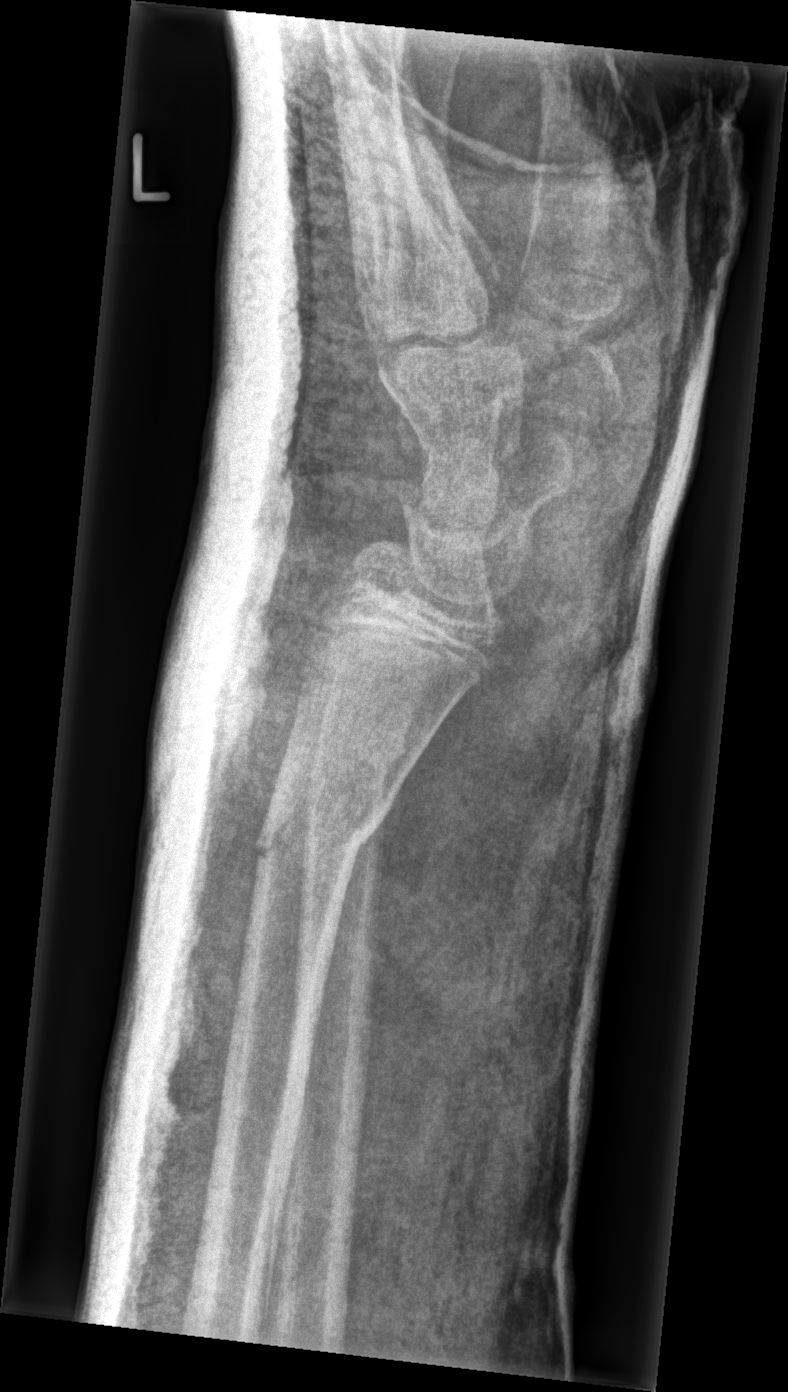
Left wrist plain film | lat view | follow-up study | cast in situ | 788x1392 —
(coordinates are [x1, y1, x2, y2] in image pixels)
fracture = 2 @ <250,785>-<396,872>, <312,719>-<412,774>
AO/OTA = 23-M/3.1